Left wrist plain film, AP view, 16.9y F, initial study

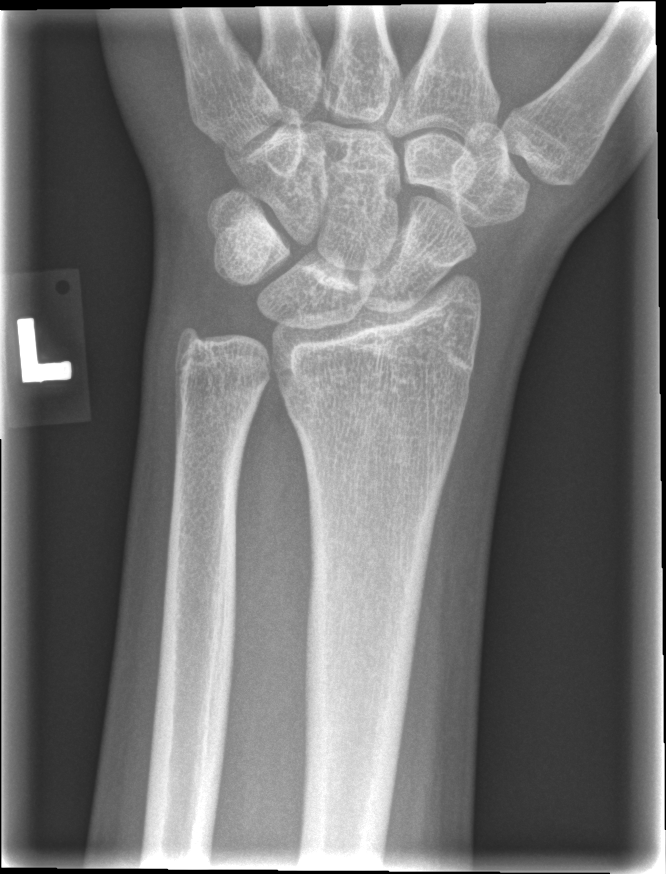 Q: Any fracture seen?
A: No fracture bounding box